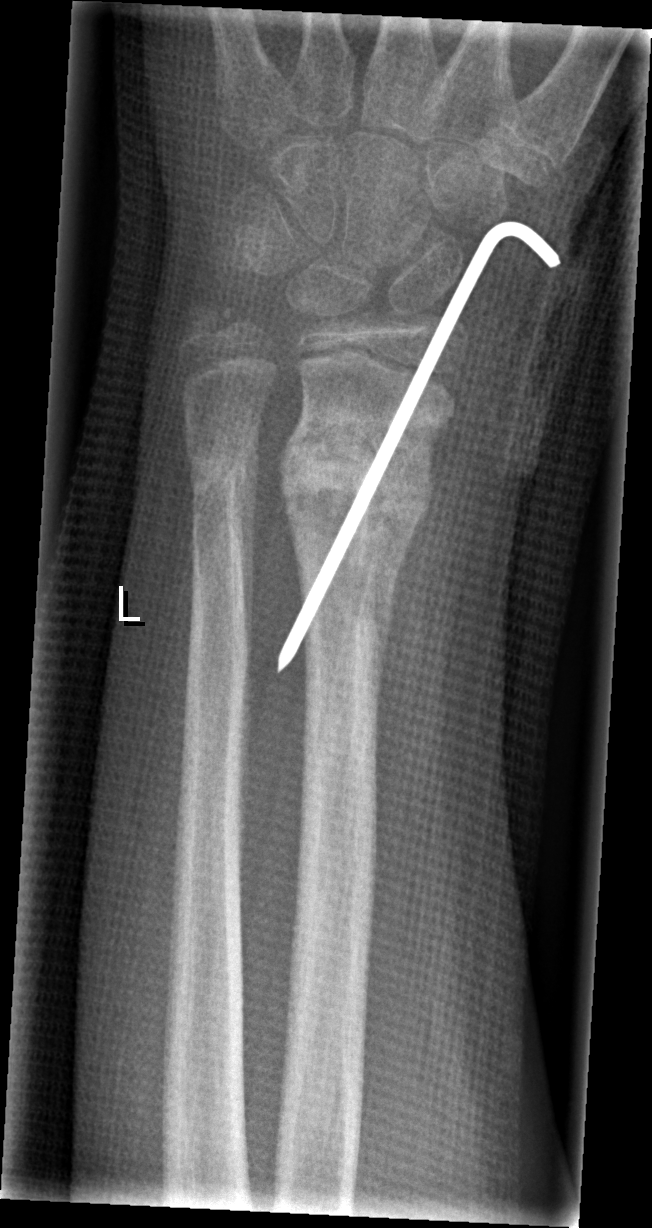
Posteroanterior view | L wrist X-ray | follow-up | in cast | image size 652x1228:
Findings: One hardware at [x1=275, y1=218, x2=565, y2=678]. Fx: [x1=278, y1=414, x2=436, y2=536] [x1=181, y1=430, x2=265, y2=501] [x1=178, y1=295, x2=244, y2=351].